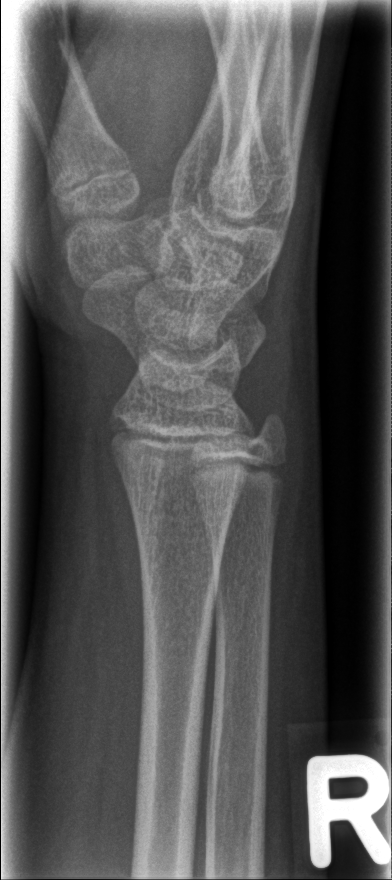

Lat | right plain radiograph of the wrist | pediatric patient (female, age 11.6) | image width 56.4 mm
{
  "fracture": "none labeled"
}